Obl projection | L wrist radiograph | girl, 1.7 yo | 385 by 652 pixels:

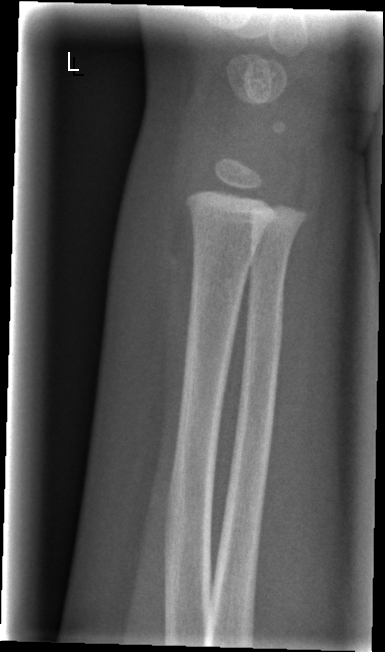

Q: Fracture present?
A: No fracture bounding box